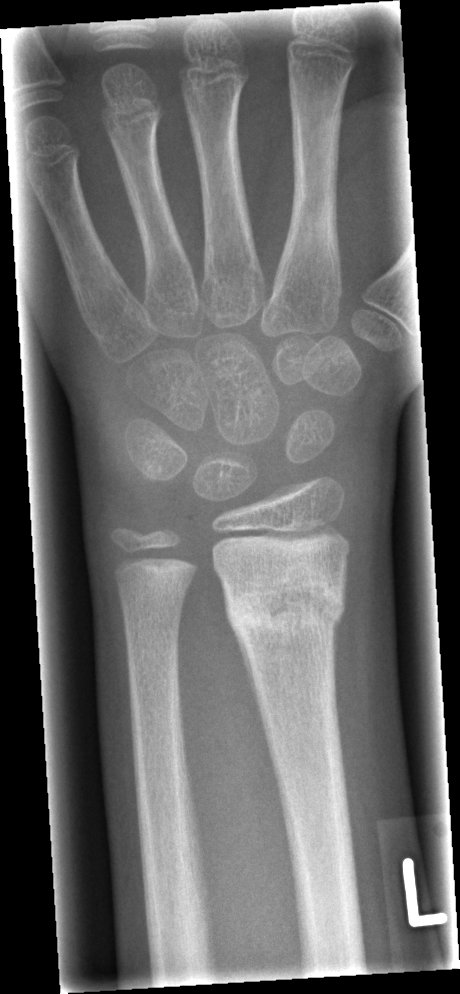
PA/AP projection; left wrist pediatric wrist radiograph; pediatric patient (female, age 6.1).
(pixel coordinates, top-left origin, xyxy)
AO classification: 23r-M/2.1
Fx: <220,560>-<349,653>